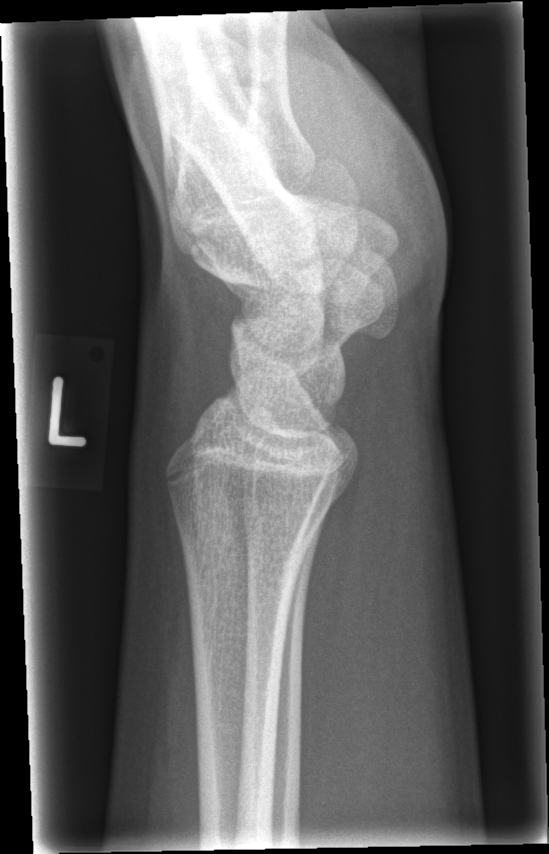
Left wrist XR · lateral view
  fracture: none labeled